Posteroanterior view | right plain radiograph of the wrist | equivocal findings
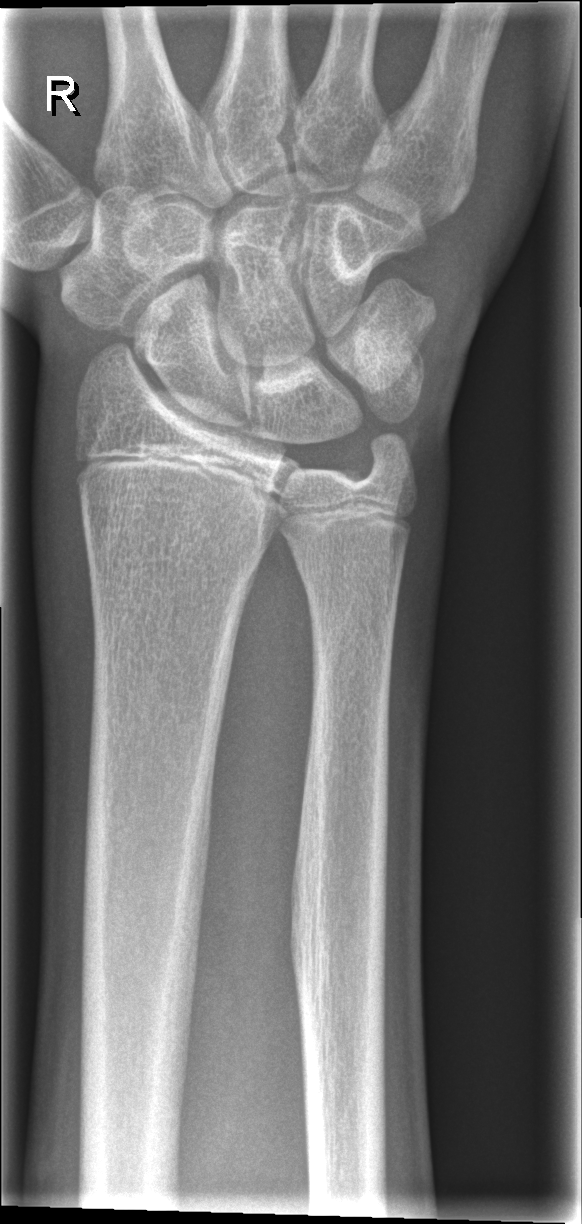 fracture: none labeled